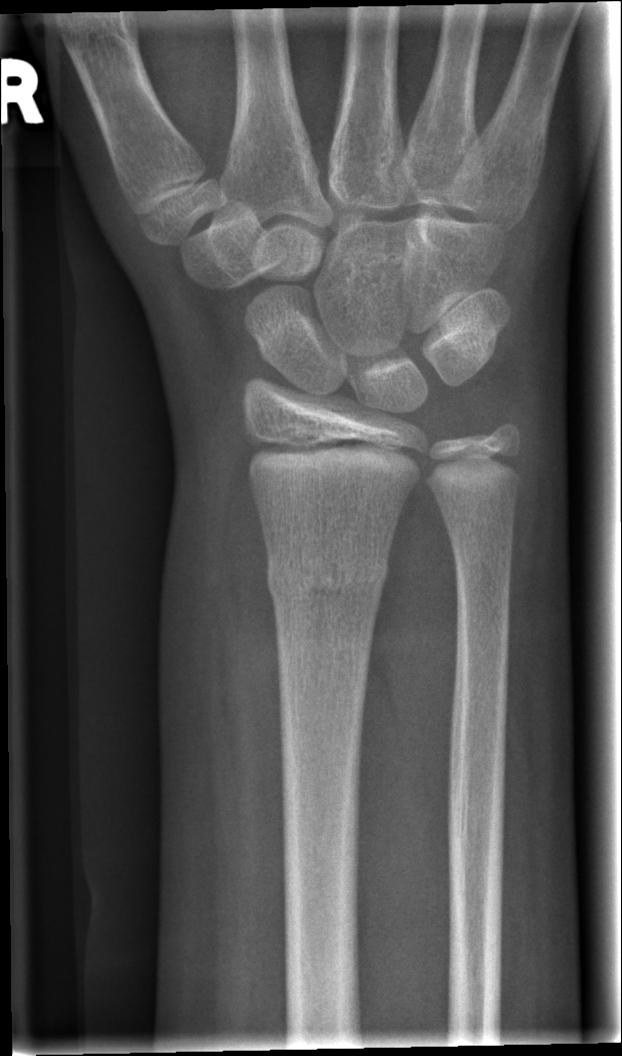 Frontal projection · right wrist radiograph · 9y F.
  fracture: 1 @ (263, 550, 390, 608)
  ao: 23r-M/2.1
  softtissue: 1 @ (185, 459, 289, 857)